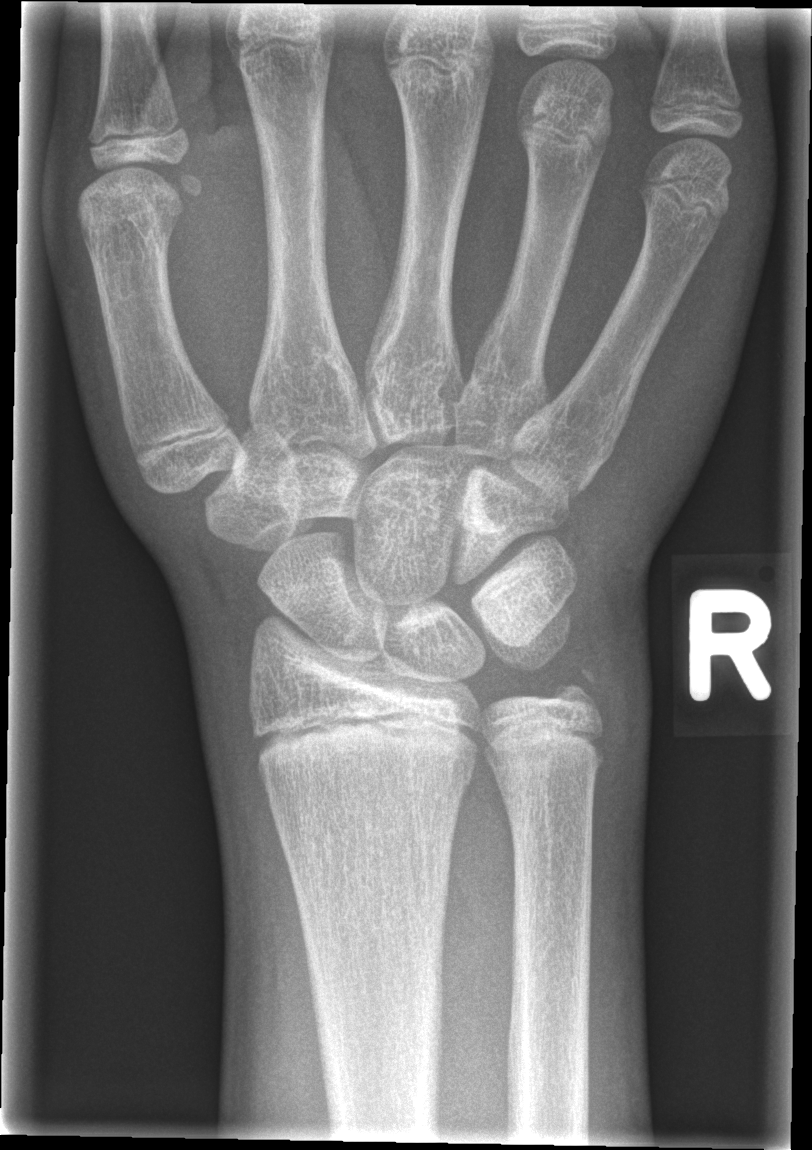

Rt wrist plain film · PA projection · initial study · 812 x 1150 px —
Q: AO code?
A: AO code 23u-E/7
Q: Fracture present?
A: One fracture at [542, 659, 610, 734]